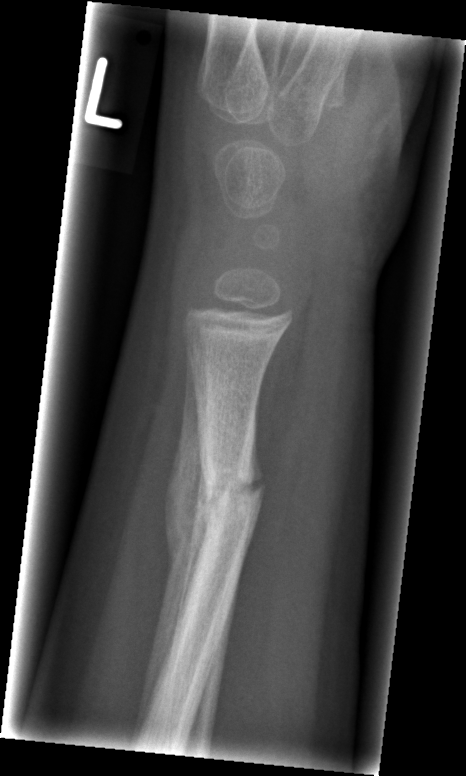
Left wrist X-ray · lat · subsequent exam · image 67.1 mm wide · image size 466x776
* Reduced bone mineral density.
* Bone fracture — [194, 450, 267, 530].
* Periosteal thickening identified at [131, 344, 211, 746].
* AO code 23r-M/3.1; 23u-M/2.1.